AP projection | Lt wrist plain film —
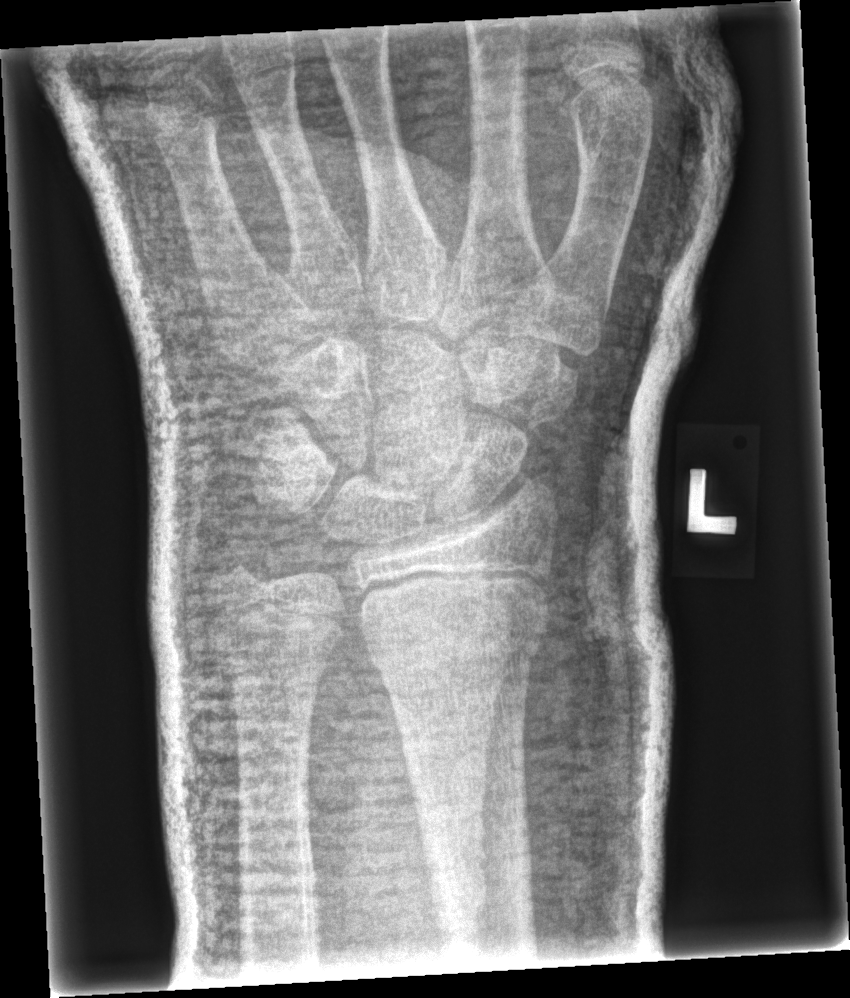
Fx = (354, 579, 555, 672)